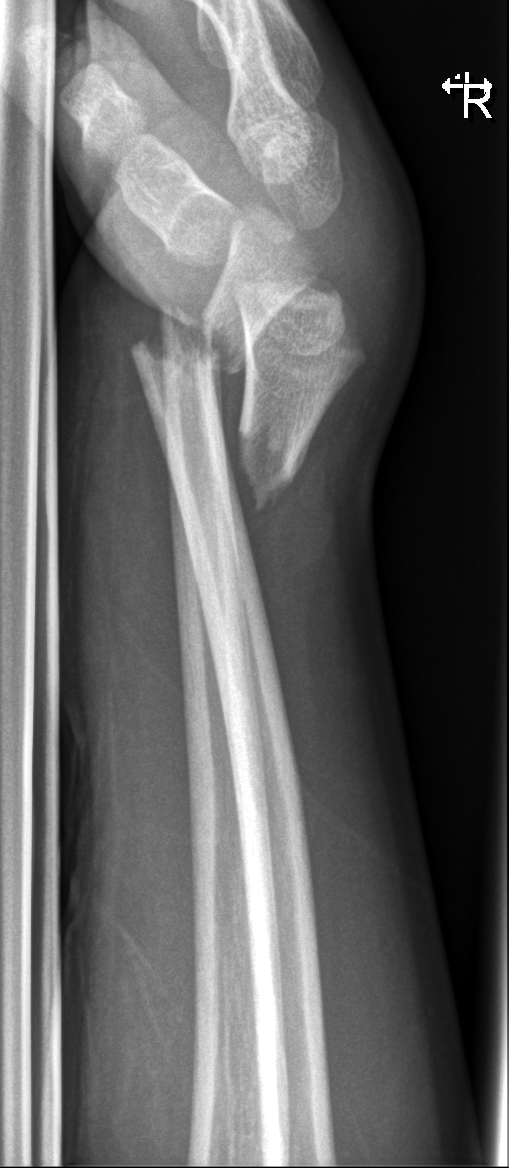

Lateral, right wrist X-ray, age 7.4 y, male, detector: Siemens, 509x1168
bone fracture = 2 @ 157,303,307,516 | 129,308,247,385